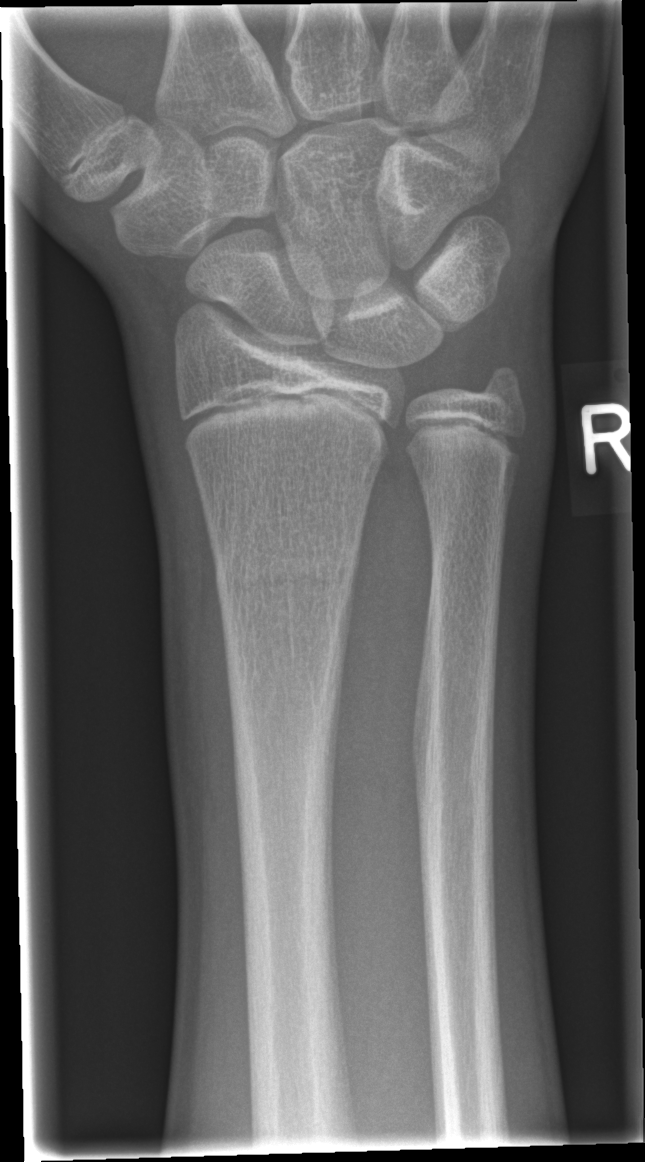 AP view; R wrist plain film:
Bounding boxes in image-pixel xyxy. AO/OTA classification: 23r-M/3.1. Bone fracture: 210 542 365 610.